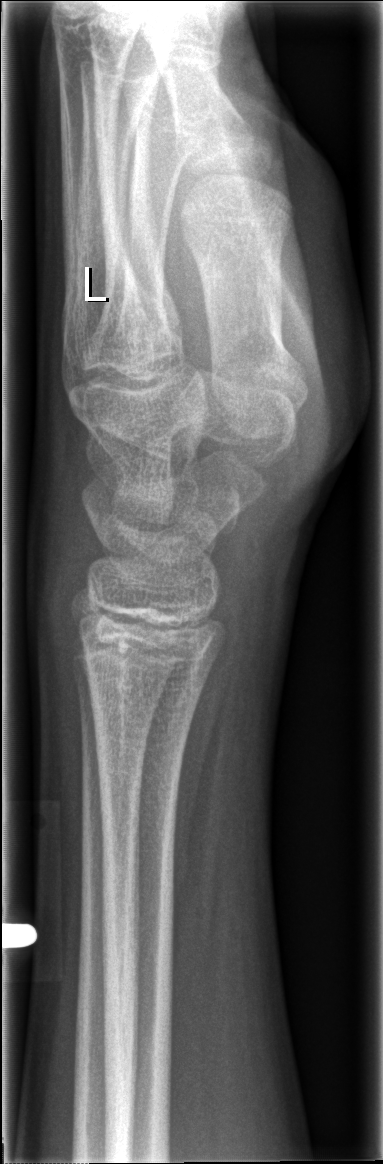 Lat view · Lt wrist plain film:
Fx = none labeled